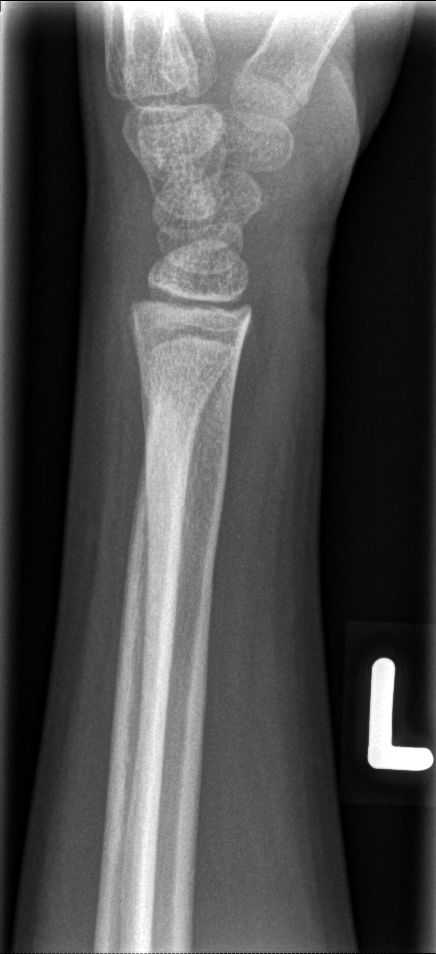

Lat view, L wrist XR, age 10.7 y, boy —
  fracture: <136,397>-<235,640>